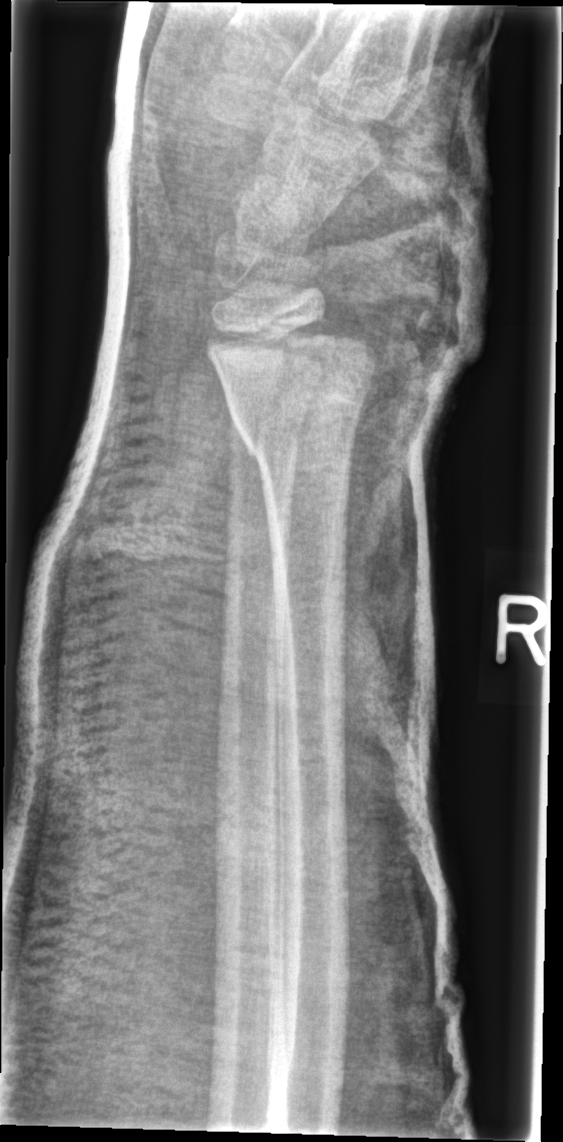

Lateral projection; right wrist X-ray.
FINDINGS — (bounding boxes in image-pixel xyxy) Bone fracture identified at 205 314 381 466. AO code 23r-E/2.1.